Lt wrist plain film · lateral projection · male, 11.5 yo · follow-up · 641 x 1130 px: 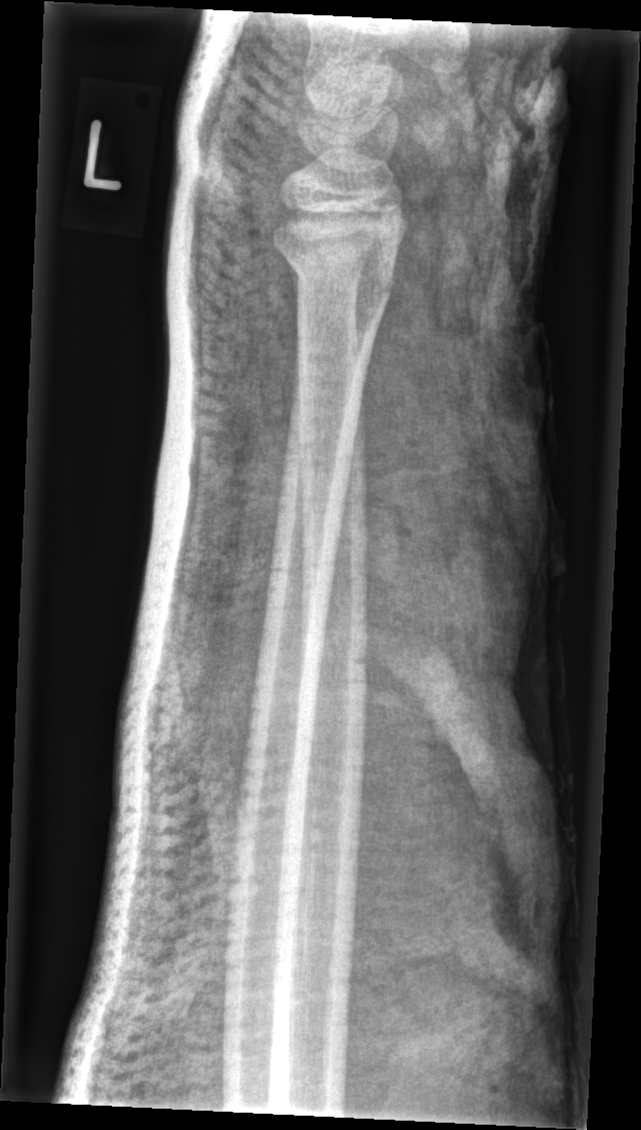

One bone fracture at 263,228,400,328.
AO/OTA classification: 23r-M/3.1.